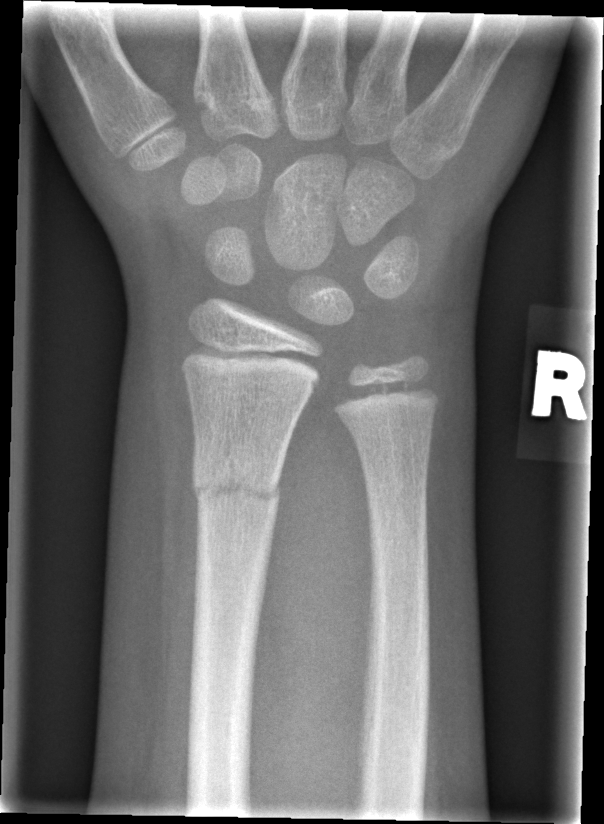 Right pediatric wrist radiograph; PA projection; age 7.2 y, female
(bounding boxes in image-pixel xyxy)
Bone fracture: 1 @ [187, 449, 285, 516]